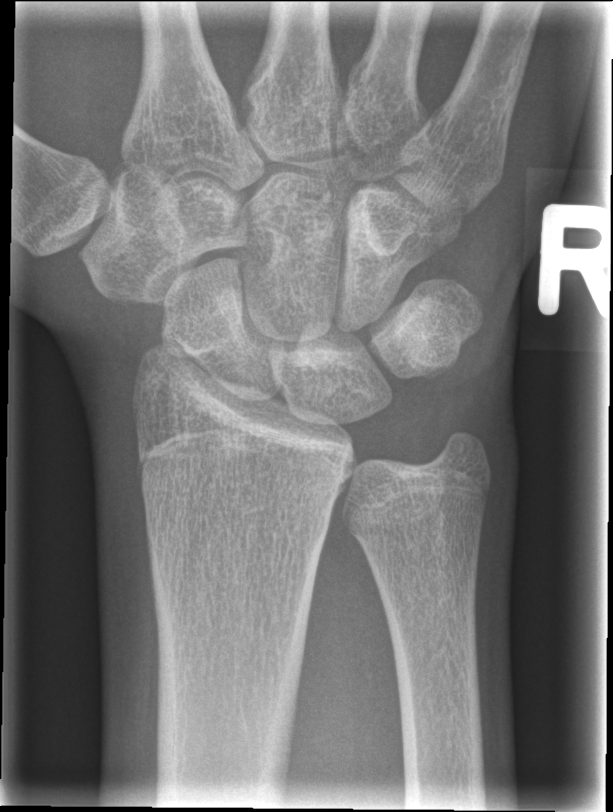 PA view; right wrist X-ray; boy, 17.9 yo; Siemens; 613 by 812 pixels.
Fracture = none labeled